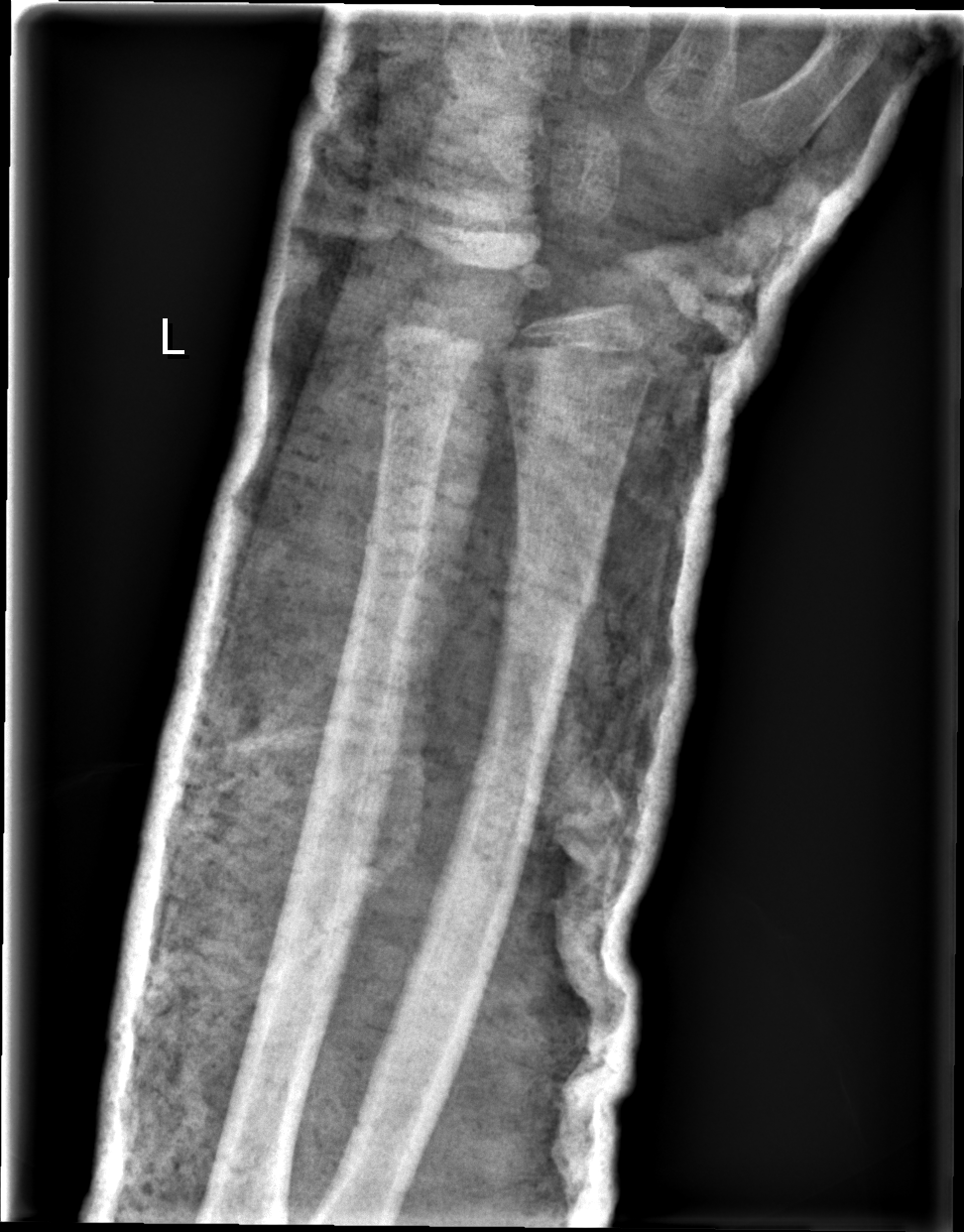
Left wrist X-ray · posteroanterior · cast in situ
Fracture identified at bbox(498, 557, 601, 632); bbox(358, 518, 438, 574). AO code 22-D/2.1.